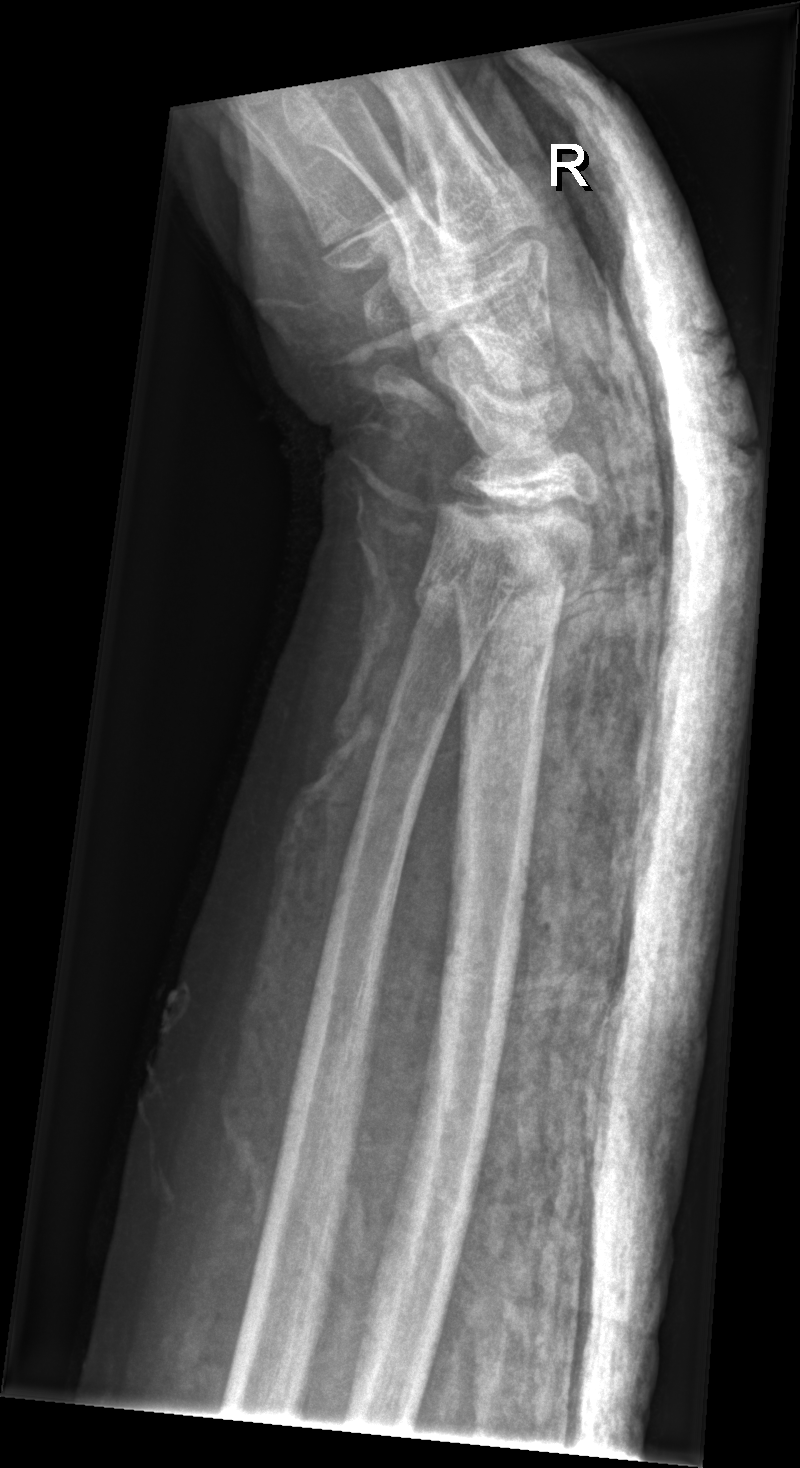 Lat view · Rt wrist X-ray · pediatric patient (girl, age 10.6) · in cast.
  ao: 23r-M/3.1; 23u-E/7
  fracture: 1 @ (left=413, top=562, right=523, bottom=625)